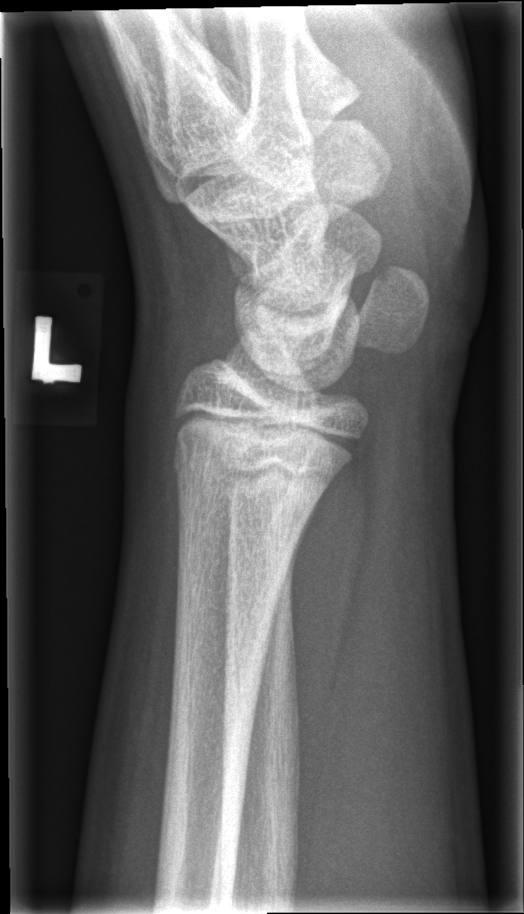
L plain radiograph of the wrist, lateral, age 13.6 y, boy:
FINDINGS — No fracture labeled.